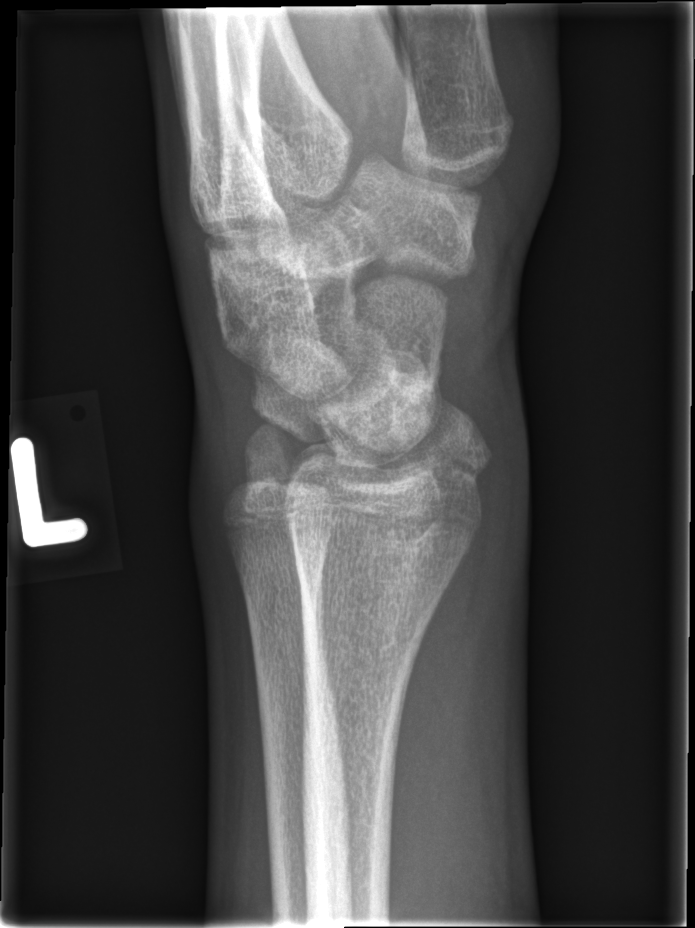

Left wrist X-ray, lateral —
Q: AO code?
A: AO code 23r-E/7
Q: Any fracture seen?
A: Fx — 285 390 501 514
Q: Bone density?
A: Osteopenic